Lat view · left wrist radiograph · female, 16.5 yo · presentation radiograph. 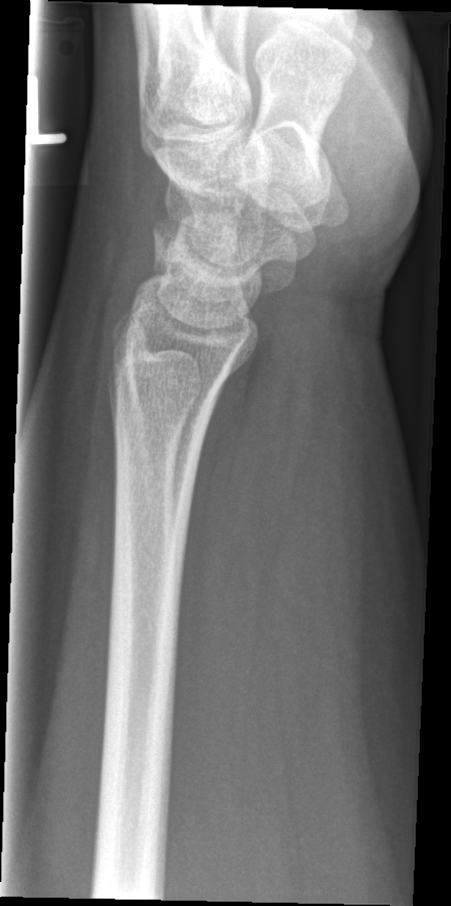
Bone fracture = none labeled